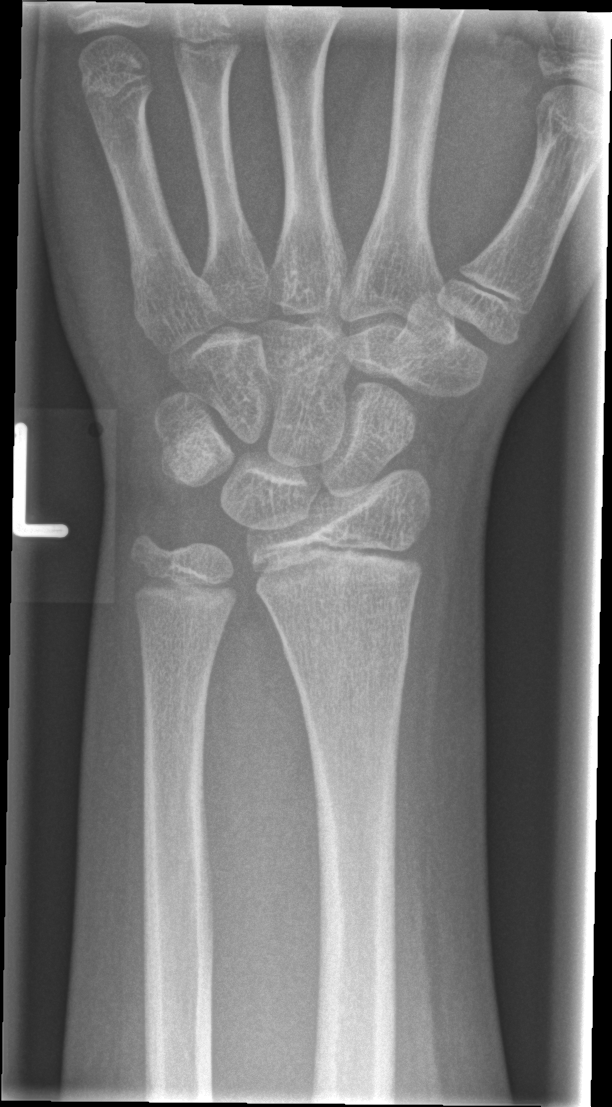
Posteroanterior projection · L wrist XR · 11.4y M · Siemens:
(pixel coordinates, top-left origin, xyxy)
fracture = 1 @ <277,624>-<413,681>